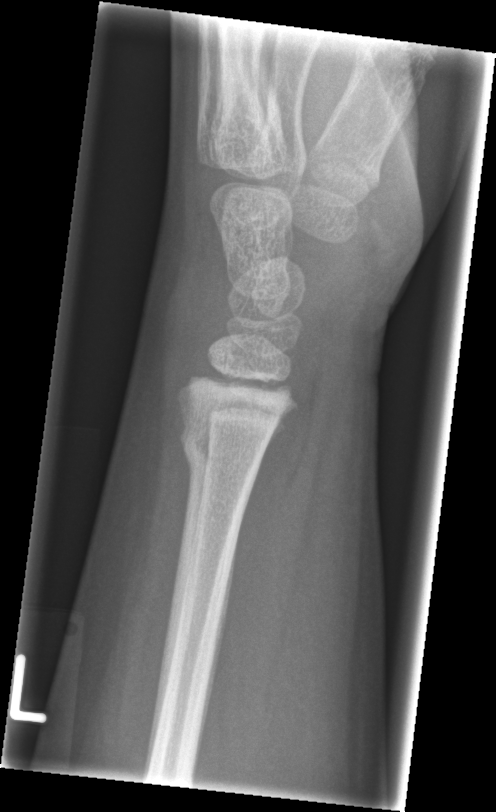
Lateral view; L pediatric wrist radiograph; 5.5y F; detector: Siemens; 71.4 mm image width; 496 by 812 pixels:
AO classification = 23r-M/2.1
Fx = 1 @ <177,415>-<269,483>